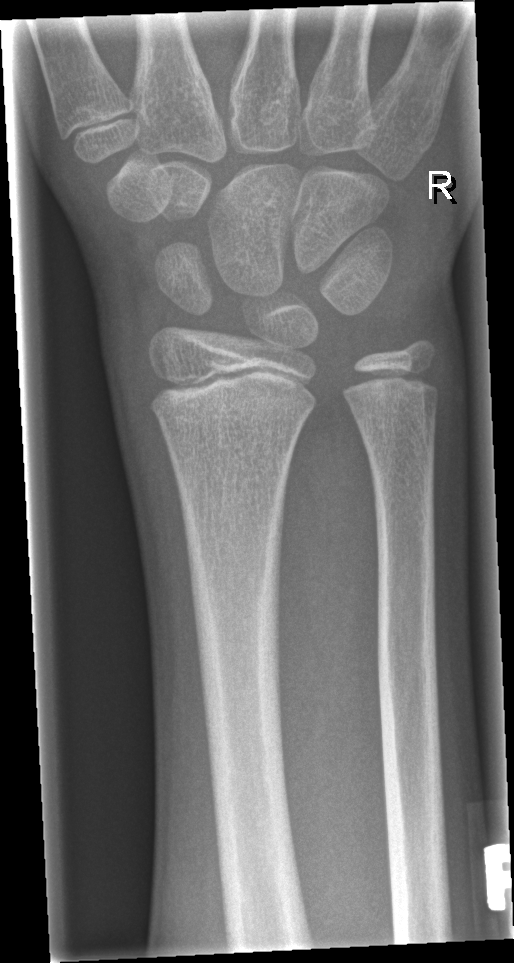
AP view | R plain radiograph of the wrist | pediatric patient (boy, age 11.9)
Fracture classified AO/OTA 23r-M/2.1. Fracture present, though not clearly seen in this view.